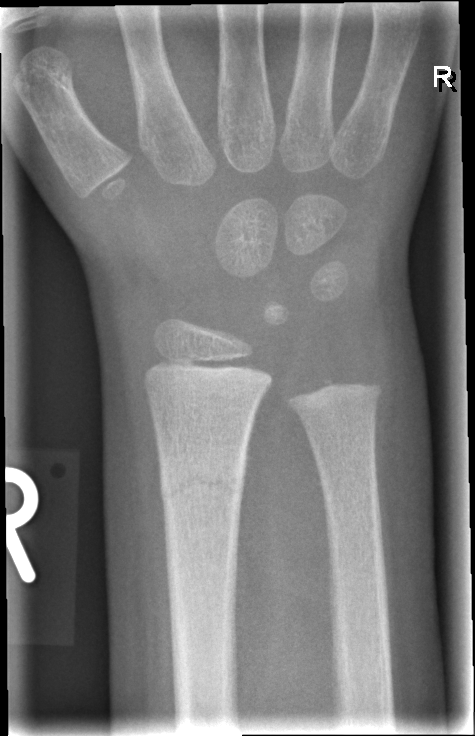

PA/AP view · right wrist radiograph · 4y M —
(coordinates are [x1, y1, x2, y2] in image pixels)
Q: Any fracture seen?
A: Fx: 157 457 247 516